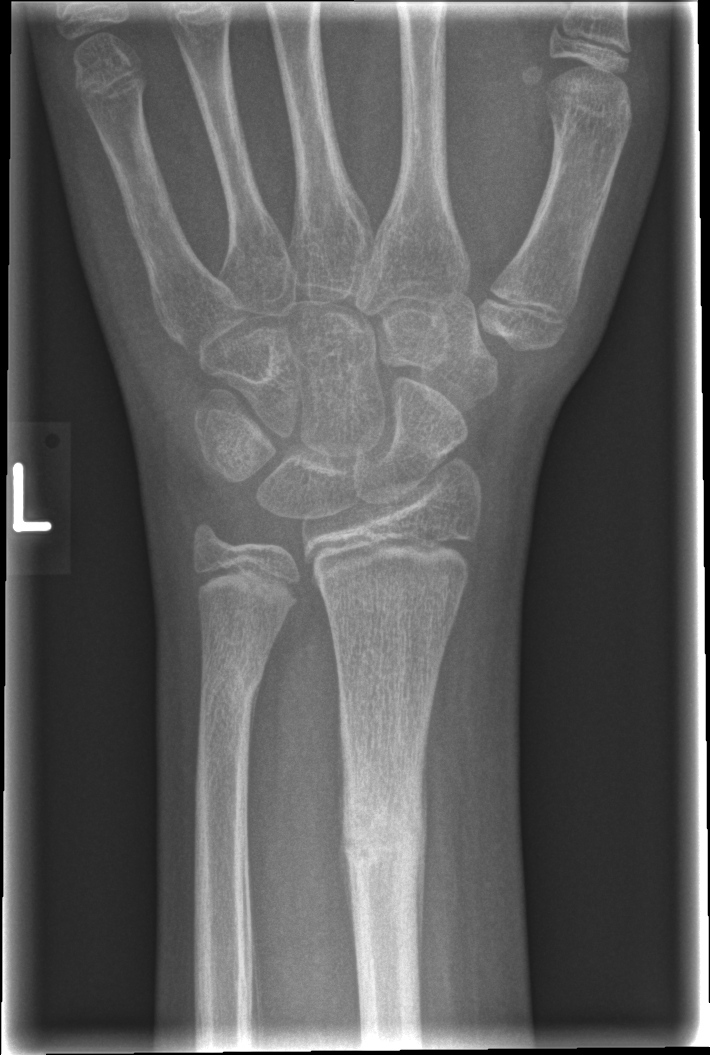 Posteroanterior; left wrist radiograph; 102.2 mm image width.
Fx — 339,806,429,882; 194,646,270,711. Two periosteal thickening at 414,722,430,1034
  249,672,265,761. Reduced bone mineral density.